Lateral | L wrist XR | 8.7y F | acquired on Siemens.

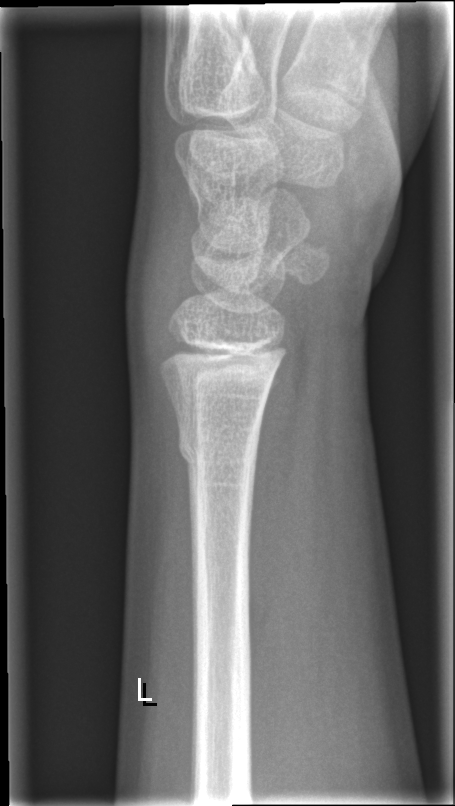

{"fracture": "1 @ bbox(176, 428, 261, 468)"}